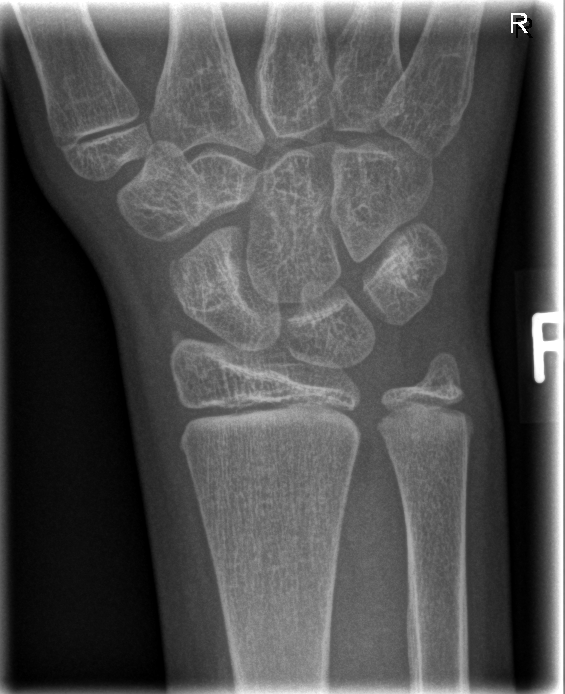
Frontal view; Rt pediatric wrist radiograph.
FINDINGS — Fracture classified AO/OTA 72B(b). Fx — (159, 245, 212, 324).